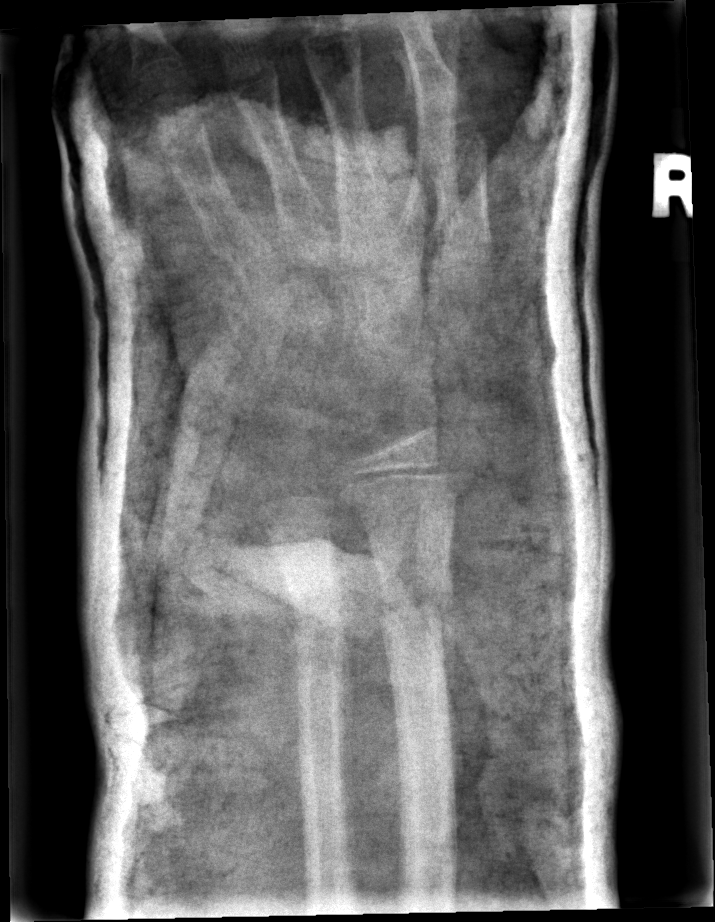

AP · right wrist radiograph · cast present · image width 103.0 mm
(boxes as x1,y1,x2,y2 (top-left / bottom-right, pixel units))
Fracture: 2 @ 372 578 456 632; 289 605 352 655